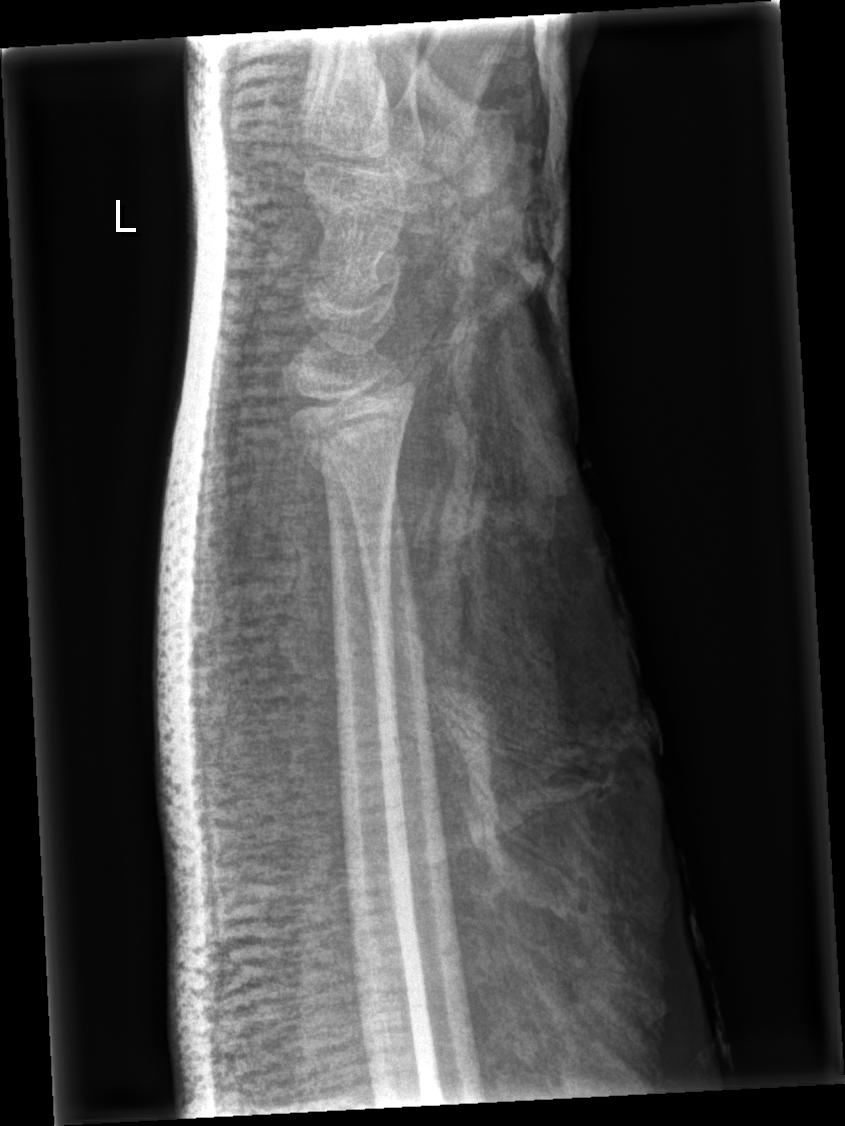

Lat view, left wrist XR, 8.6y F, 845x1126.
# boxes as x1,y1,x2,y2 (top-left / bottom-right, pixel units)
ao: 23r-M/2.1
fracture: [295, 423, 408, 483]